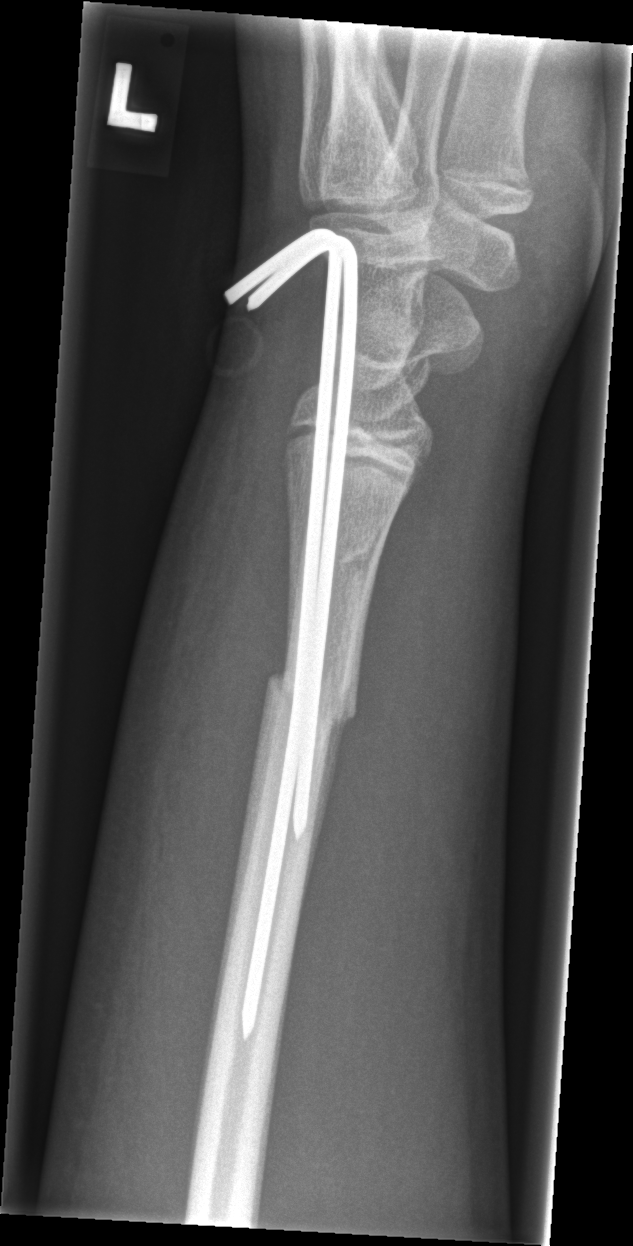
Lat projection, L wrist plain film, 11.9y F, 633x1246 —
Pixel coordinates, top-left origin, xyxy. Hardware — 218 228 361 1045. Soft tissue abnormality: 73 397 290 1137
  293 459 519 1142. Fx identified at 263 662 361 741.